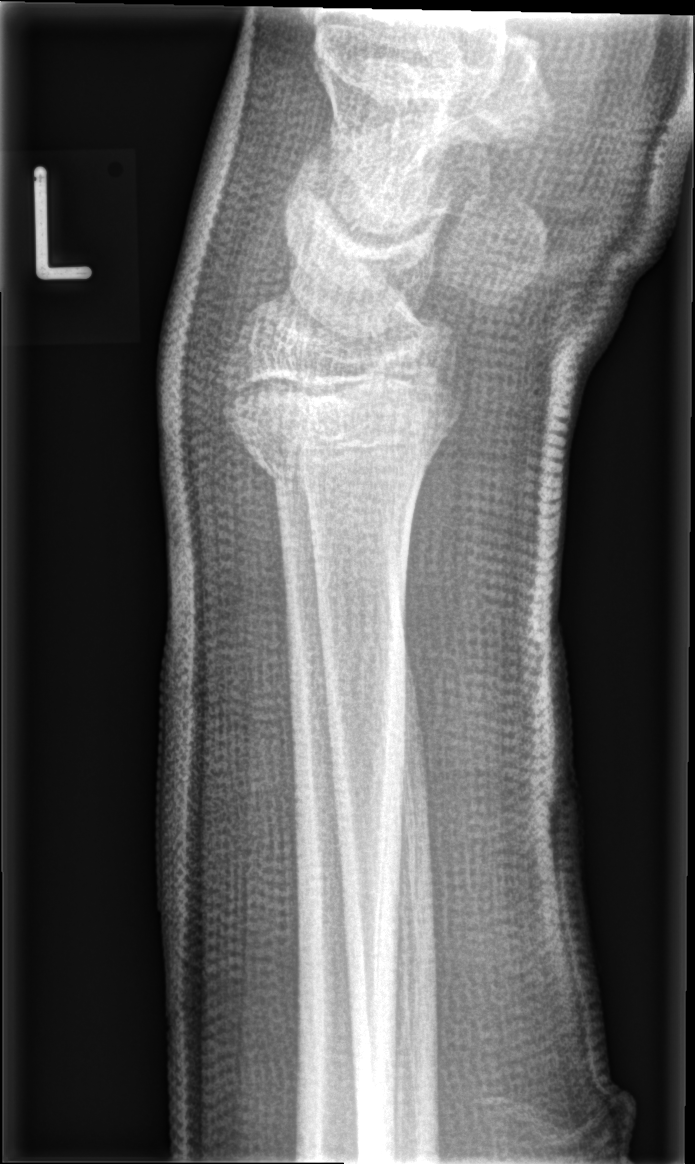
Left plain radiograph of the wrist | lateral | pediatric patient (boy, age 14.4) | in cast | image width 100.1 mm —
Fracture classified AO/OTA 23r-E/2.1.
One fracture at bbox(221, 348, 470, 501).